Lateral projection · L plain radiograph of the wrist · boy, 10.5 yo · follow-up study · in cast · acquired on Siemens — 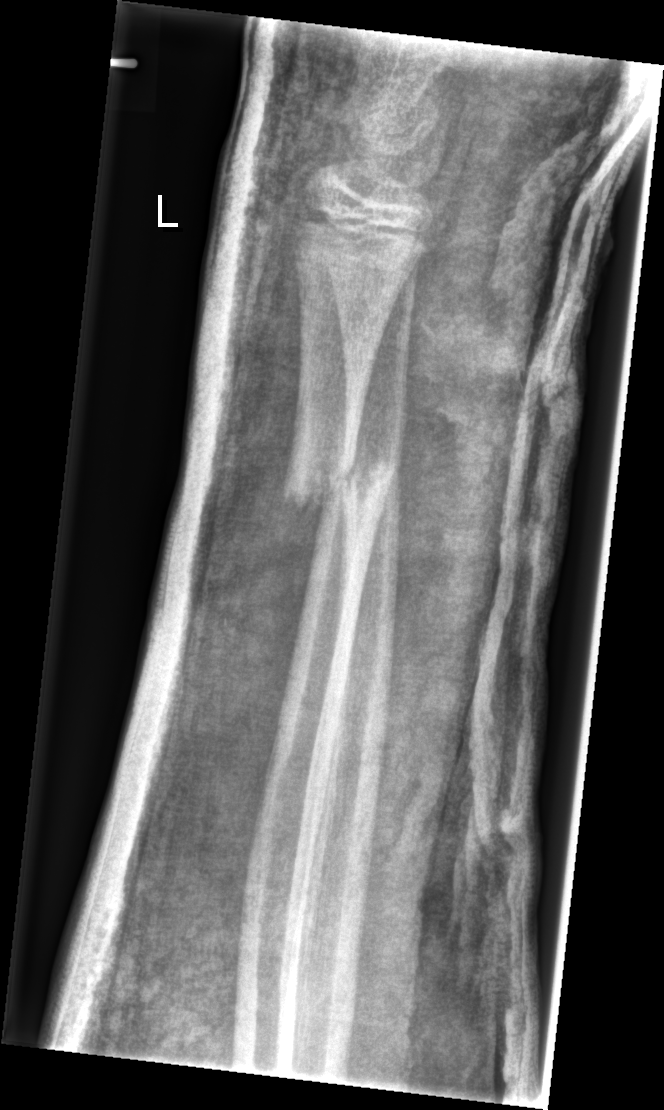

One Fx at bbox(279, 437, 402, 529).